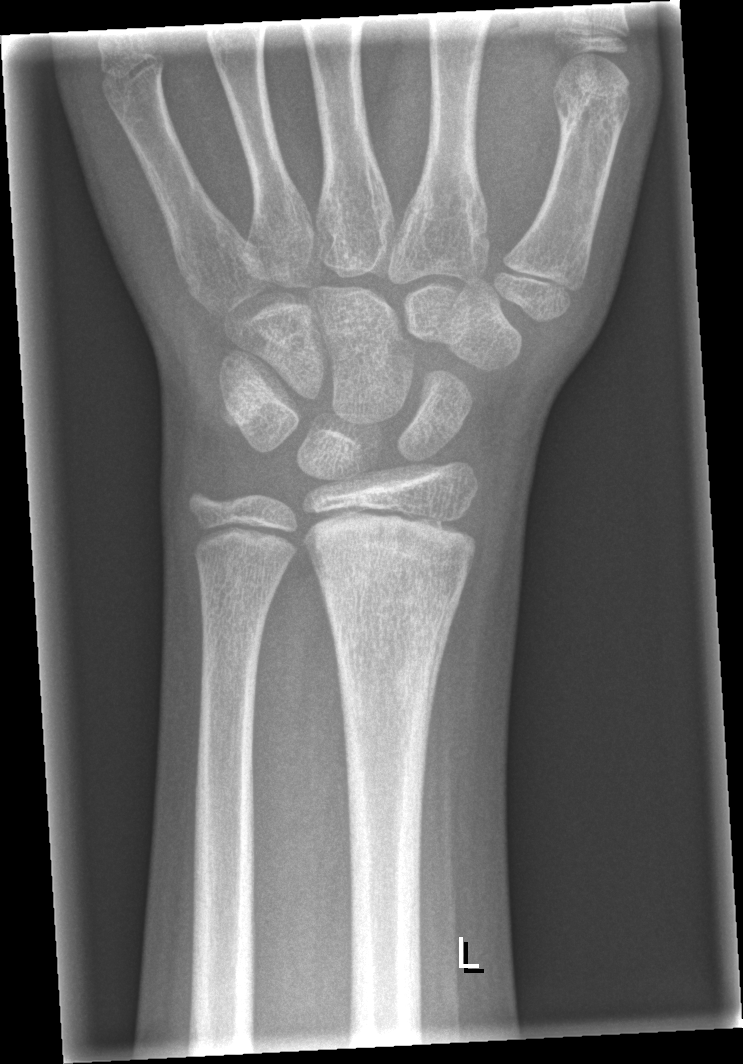

AP view; left wrist plain radiograph of the wrist; 12.5-year-old boy; follow-up study:
periosteal new bone: (left=421, top=549, right=474, bottom=808)
Fx: 1 @ (left=309, top=522, right=479, bottom=593)